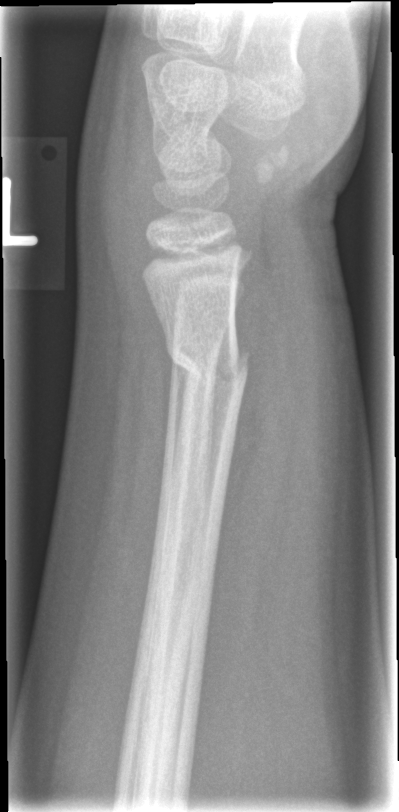

L wrist XR; lateral projection; image 57.5 mm wide —
Fx: (left=162, top=331, right=251, bottom=405).